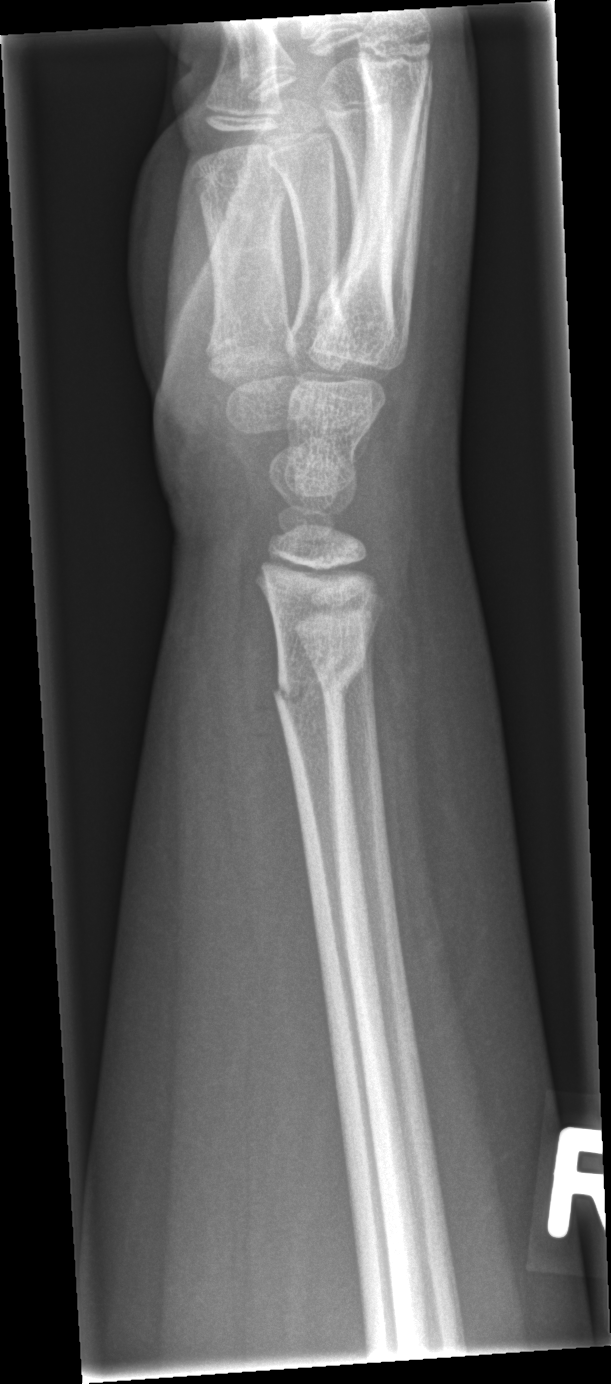
Rt wrist plain film, lateral projection
Q: Any fracture seen?
A: Fracture — 268,642,369,720
Q: AO code?
A: AO/OTA classification: 23r-M/3.1